Lat, right wrist plain film, female, 4.6 yo, Siemens.

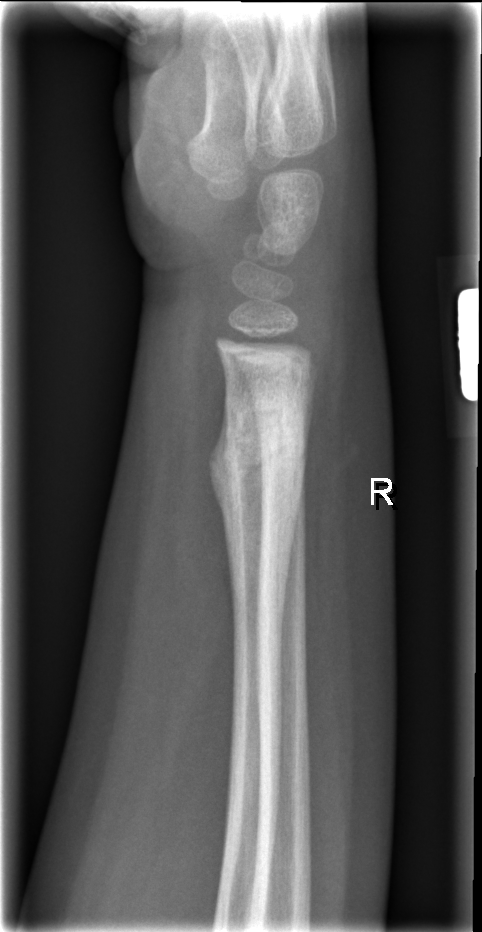

  periostealreaction: 1 @ (209, 381, 236, 627)
  fracture: (202, 406, 310, 507)